Lateral projection | L plain radiograph of the wrist | male, 14.2 yo | subsequent exam —

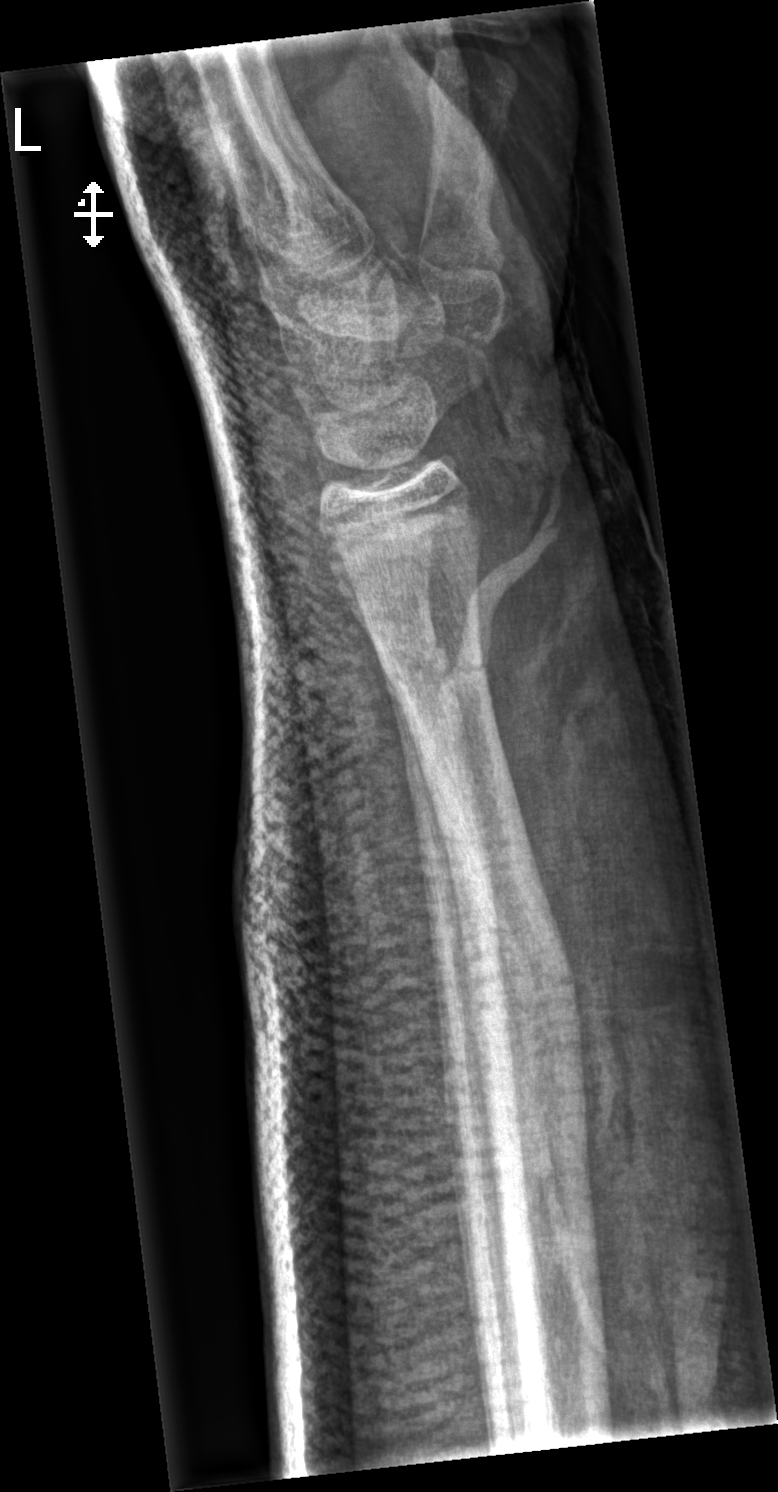
Findings: Fracture — 372,643,493,711.